Rt wrist plain film; posteroanterior; subsequent exam
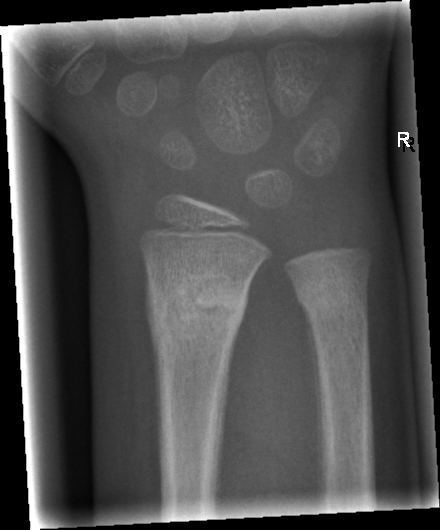 Q: AO code?
A: Fracture classified AO/OTA 23-M/2.1
Q: Any periosteal thickening?
A: Two periosteal new bone at [x1=303, y1=304, x2=323, y2=486], [x1=144, y1=276, x2=159, y2=405]
Q: Any fracture seen?
A: Fractures — [x1=143, y1=271, x2=250, y2=340] [x1=294, y1=281, x2=372, y2=318]
Q: Bone density?
A: Reduced bone mineral density